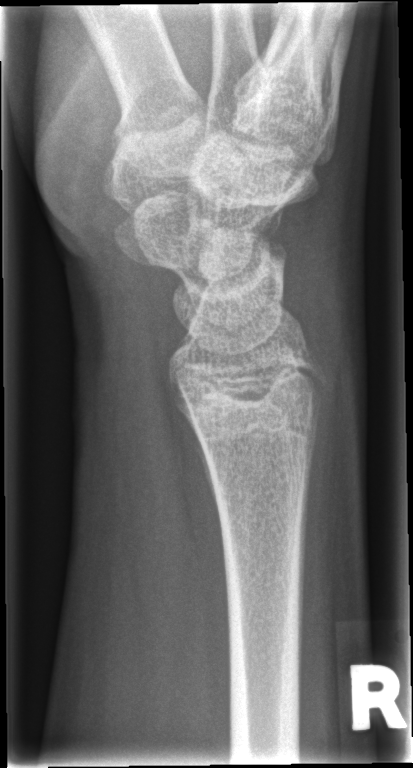
Lat; right plain radiograph of the wrist; pediatric patient (girl, age 13.6):
Findings: No fracture bounding box.